Right wrist XR, lateral view, pediatric patient (male, age 15.3) —
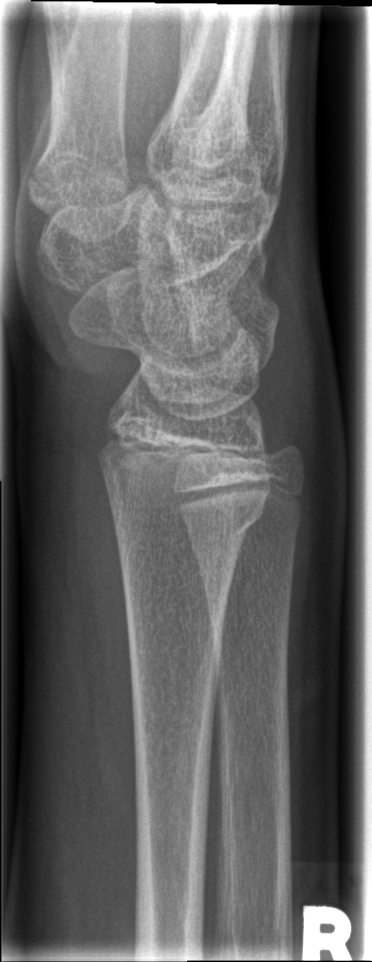 Findings: Bone fracture — 101,472,276,542.